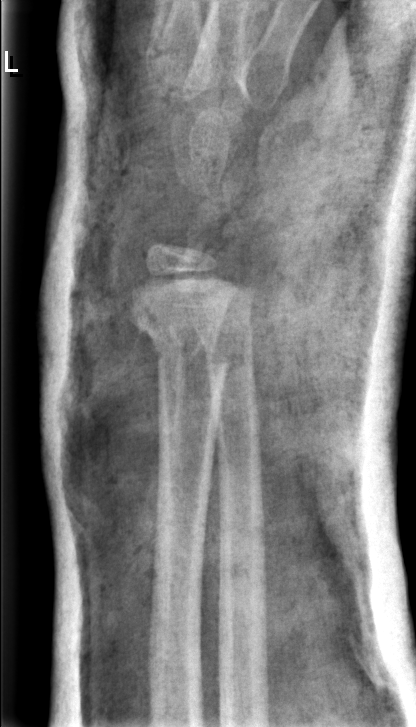

L wrist radiograph, lat projection, cast in situ, acquired on Siemens
  # pixel coordinates, top-left origin, xyxy
  fracture: <140,321>-<234,380>, <192,315>-<259,361>
  ao: 23r-M/3.1; 23u-M/2.1